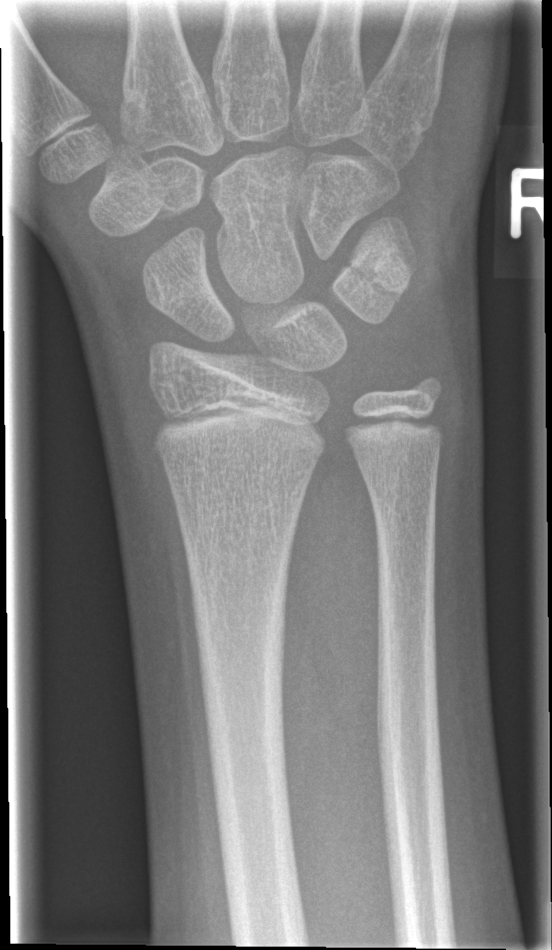 Right wrist XR · posteroanterior view · pediatric patient (boy, age 11.8) · findings marked uncertain by the reading radiologist
FINDINGS — No fracture bounding box.